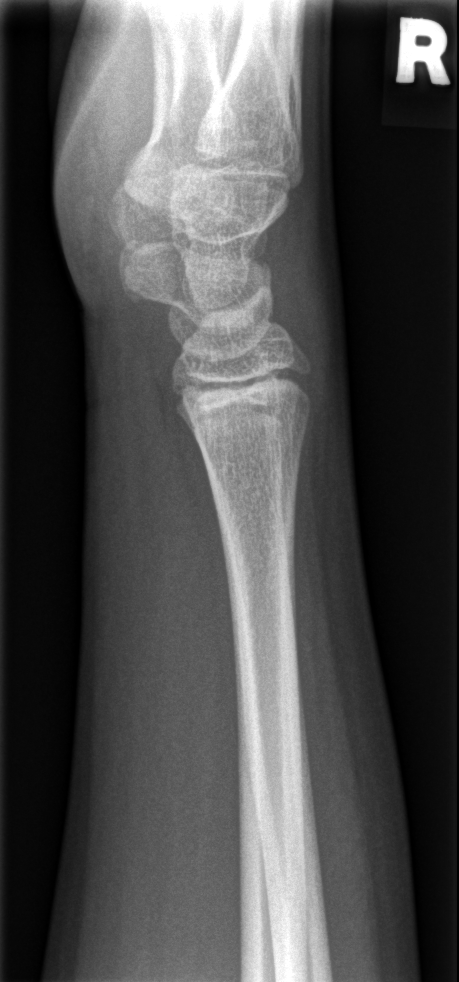
R wrist radiograph; lat view; image size 459x982
Fracture = none labeled